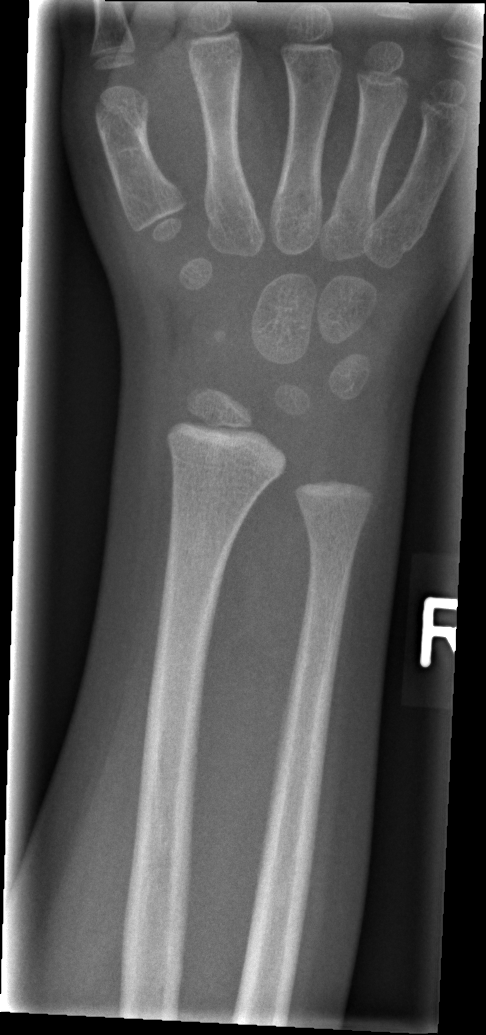 Right wrist plain film · frontal projection · 4.4y M · image width 70.0 mm · image size 486x1035.
Fracture: none labeled